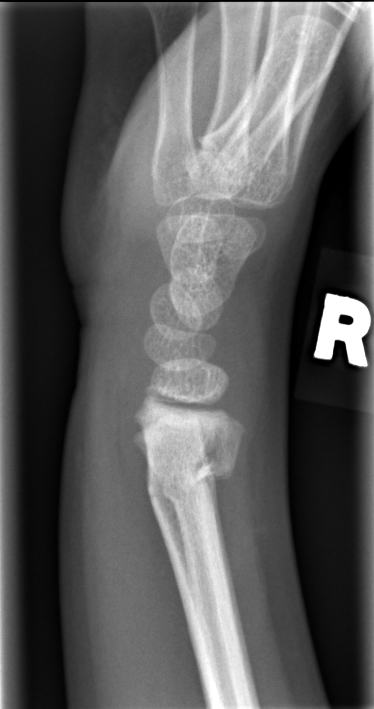
Right wrist pediatric wrist radiograph · lateral projection —
Fx: [x1=146, y1=446, x2=241, y2=515]
AO code: 23r-M/3.1; 23u-M/2.1